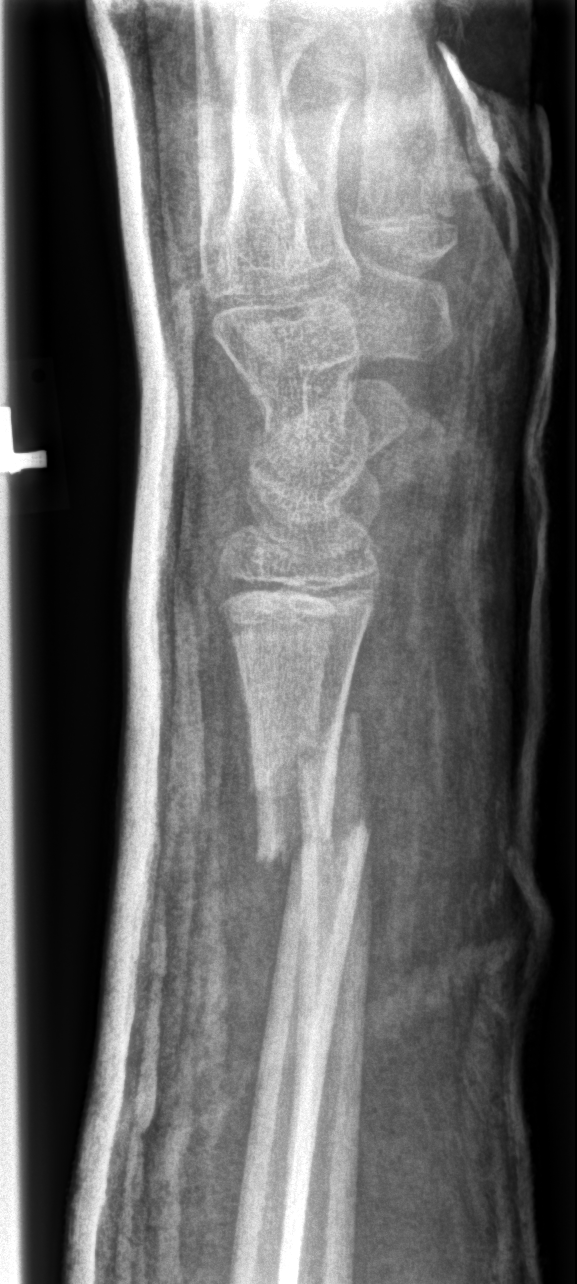
Lateral projection, left pediatric wrist radiograph.
Fracture: 248,706,366,795 | 253,814,374,874.